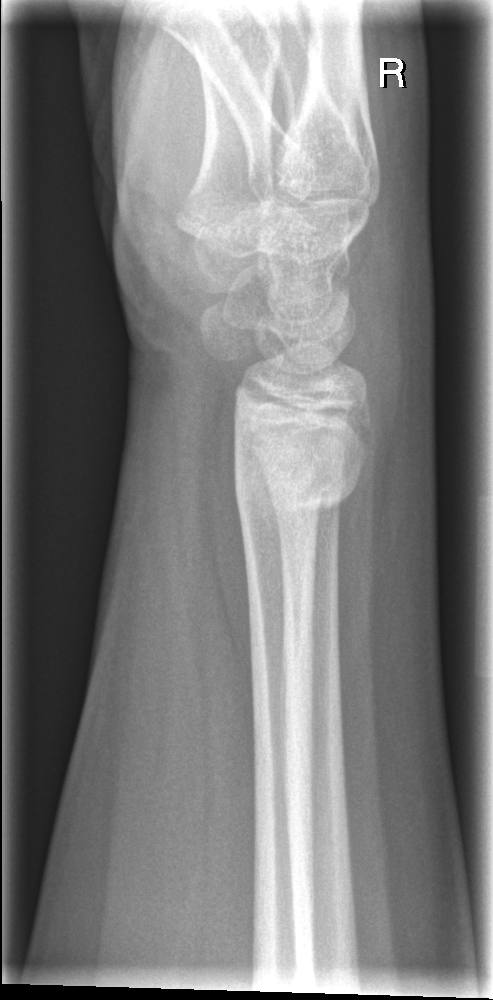 Lateral | right wrist pediatric wrist radiograph | image 71.0 mm wide —
FINDINGS — Bone fracture: [x1=230, y1=429, x2=370, y2=521].